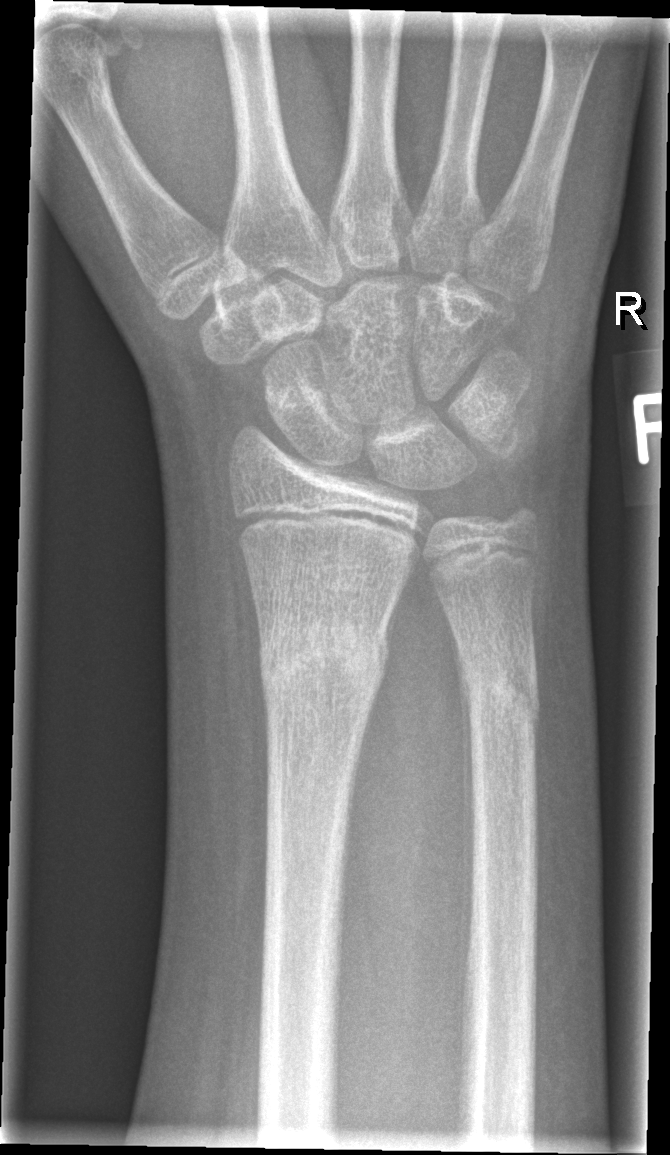
PA/AP, Rt wrist X-ray:
Osteopenia = present
Periosteal new bone = 2 @ [442, 599, 475, 1080], [381, 583, 405, 667]
Bone fracture = 2 @ [252, 599, 394, 722] [449, 641, 545, 741]